Lateral projection | Rt wrist plain film | presentation radiograph:

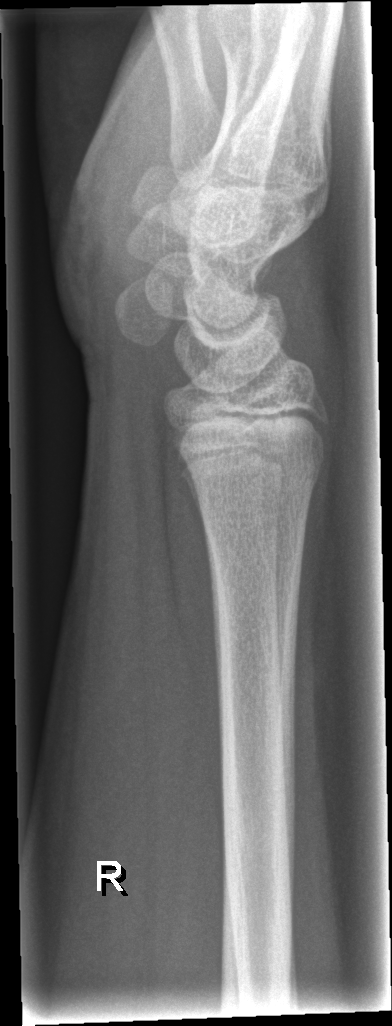
FINDINGS: Fx identified at (190, 448, 329, 514).